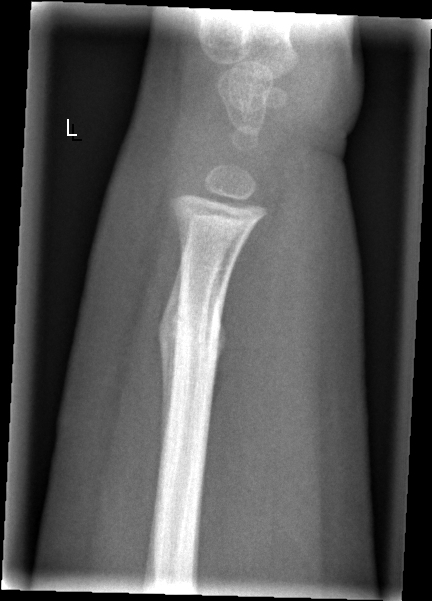 Left wrist XR; lateral view; follow-up study —
FINDINGS: (coordinates are [x1, y1, x2, y2] in image pixels) AO/OTA classification: 23u-M/2.1. Bone fracture — (160, 306, 224, 357). Periosteal reaction identified at (158, 268, 181, 437).